PA view; left pediatric wrist radiograph; 82.7 mm image width; 574x892. 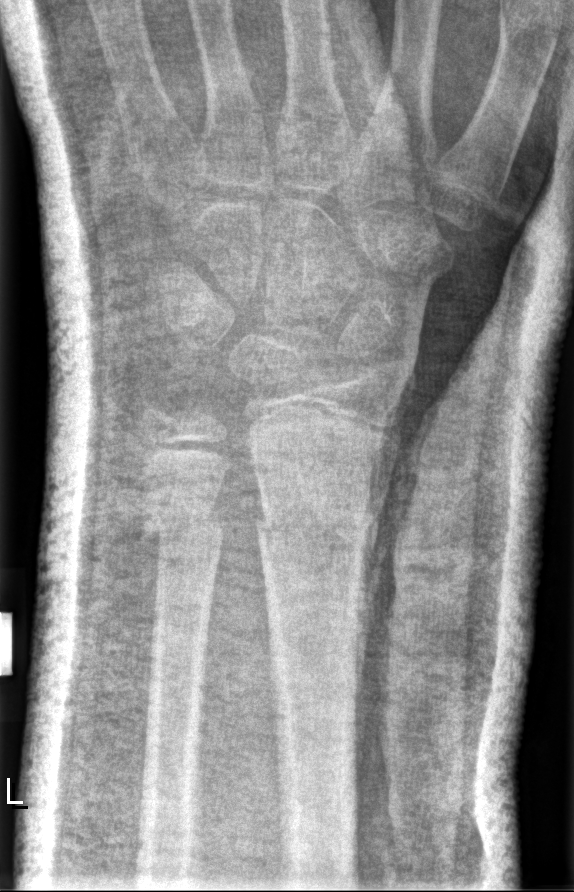

Q: Is there a fracture?
A: Fractures — bbox(243, 488, 390, 582), bbox(137, 492, 232, 563)
Q: What is the AO/OTA classification?
A: AO/OTA classification: 23-M/3.1